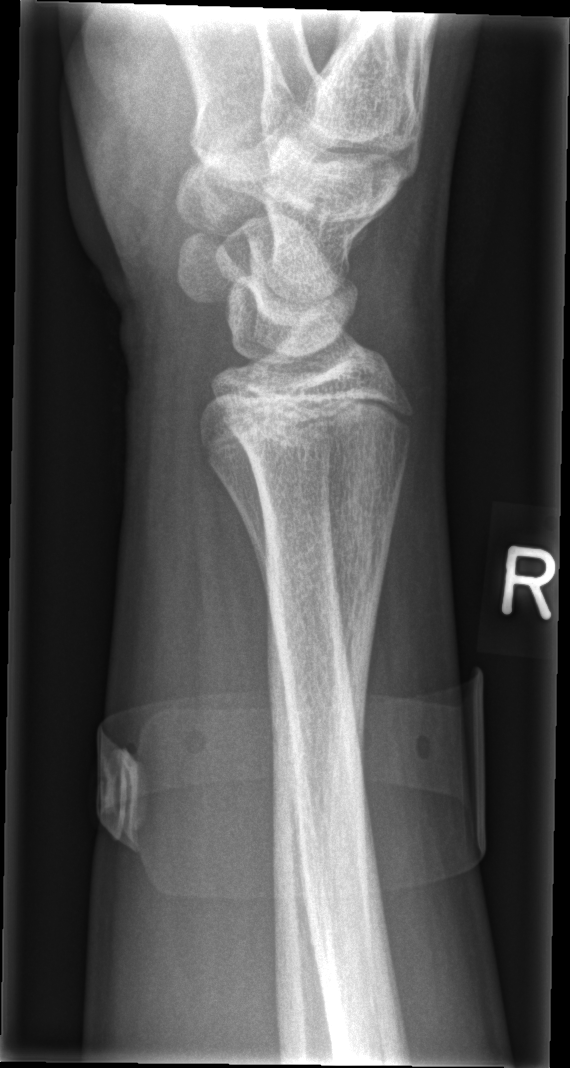

Lateral view | R pediatric wrist radiograph:
Fx: none.